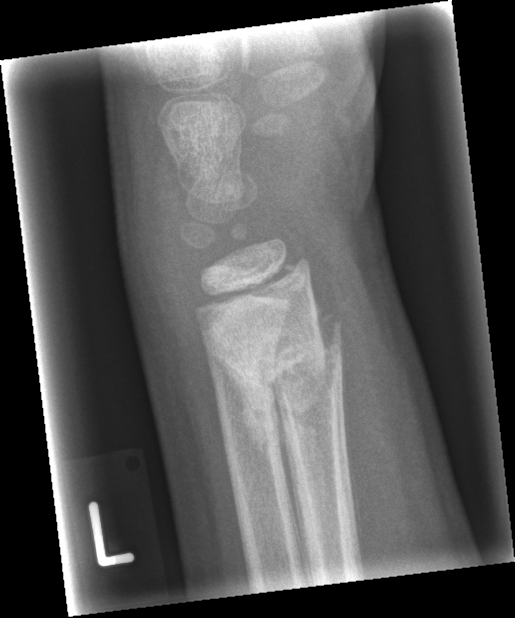 Lateral view | left wrist radiograph | age 9.1 y, boy —
• AO code 23r-M/3.1.
• Bone fracture — 239,319,347,391.
• Two periosteal thickening at 208,349,300,502
  310,280,340,355.